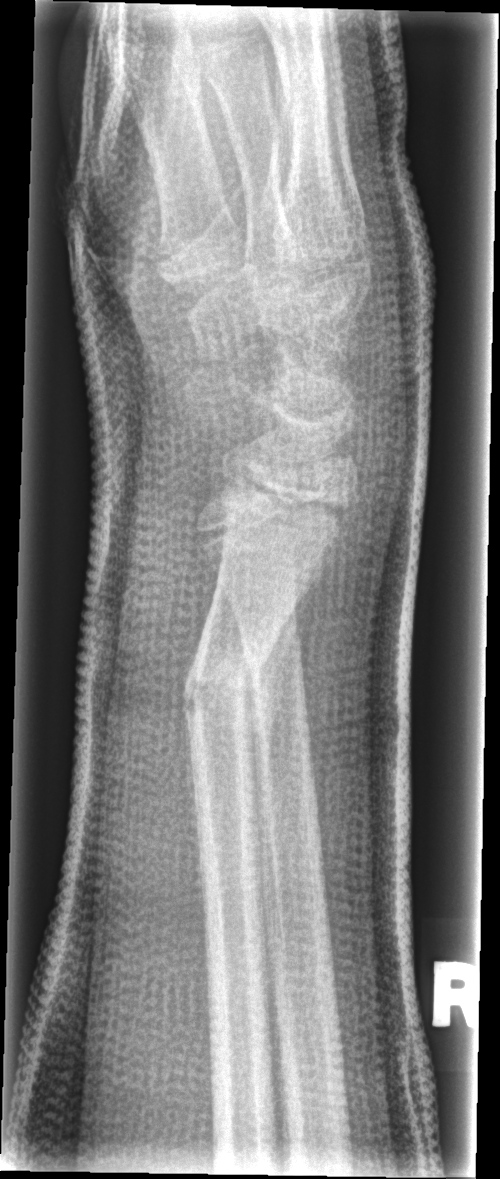

Lateral projection | right wrist plain film | 10.6-year-old female | imaged through cast.
fracture: 1 @ (177, 627, 271, 752)